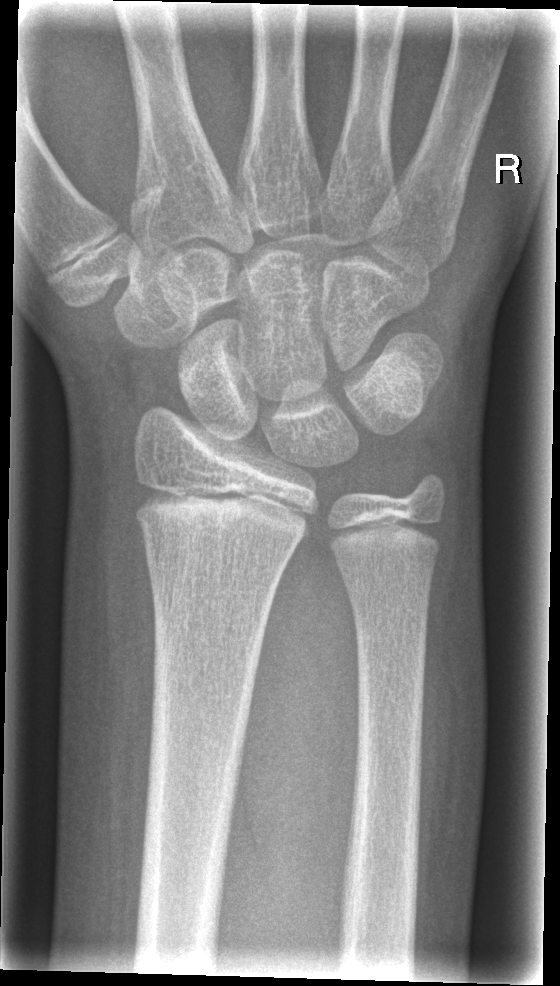
Posteroanterior projection | right wrist X-ray | 11.7-year-old boy.
* No fracture bounding box.